PA, L wrist XR, male, 9.8 yo, cast present

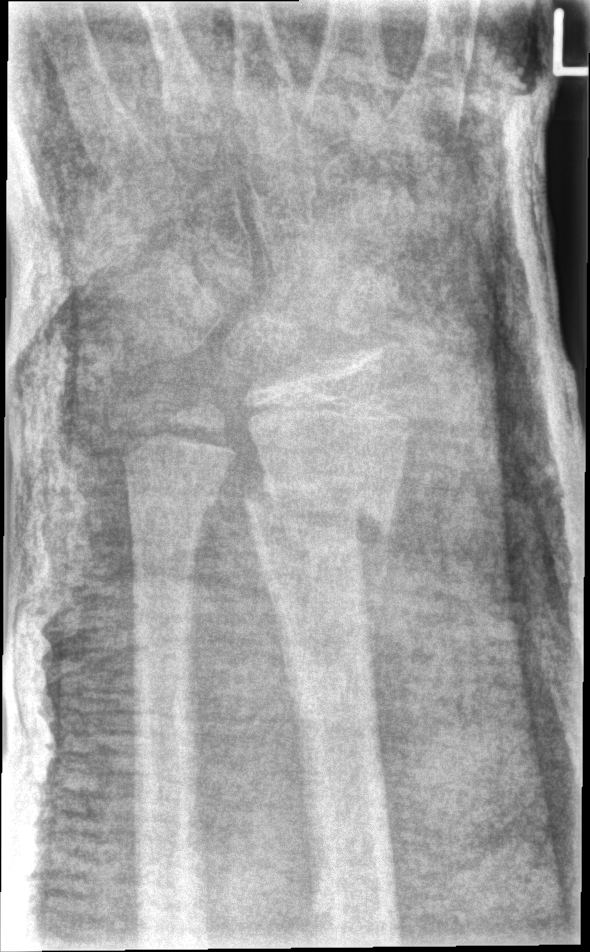

Q: Fracture present?
A: Bone fracture identified at <237,474>-<397,549>, <122,469>-<222,533>
Q: What is the AO/OTA classification?
A: AO/OTA classification: 23r-M/3.1; 23u-M/2.1